Lateral; left plain radiograph of the wrist; 11.9-year-old female; Siemens. 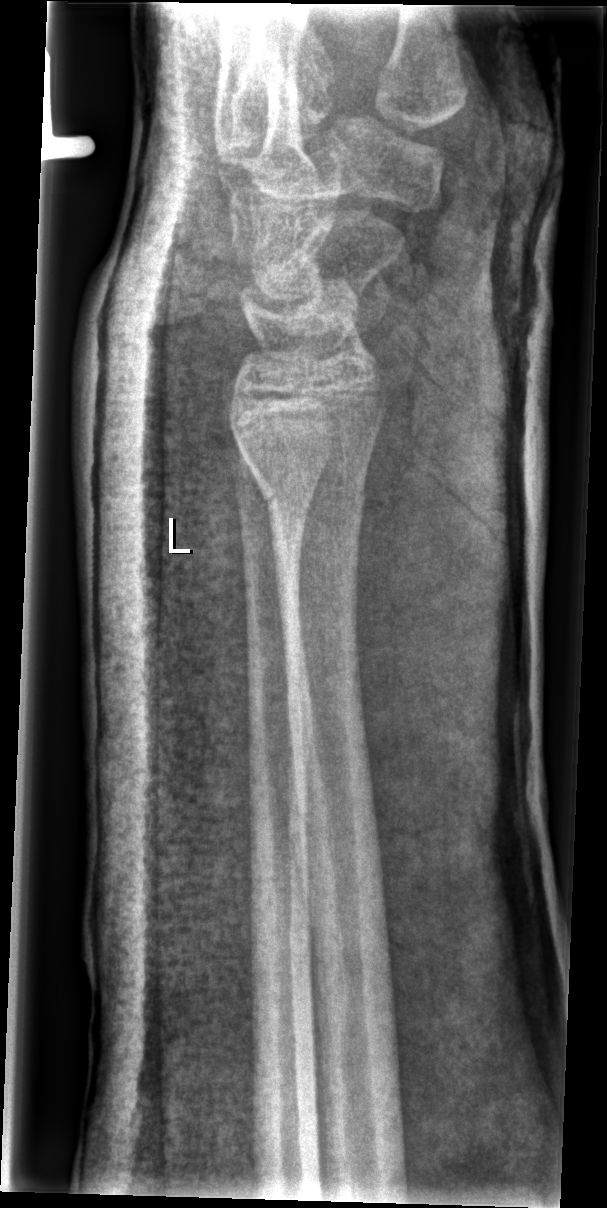
AO/OTA = 23r-M/3.1; 23u-E/7
Bone fracture = (250, 448, 372, 519)